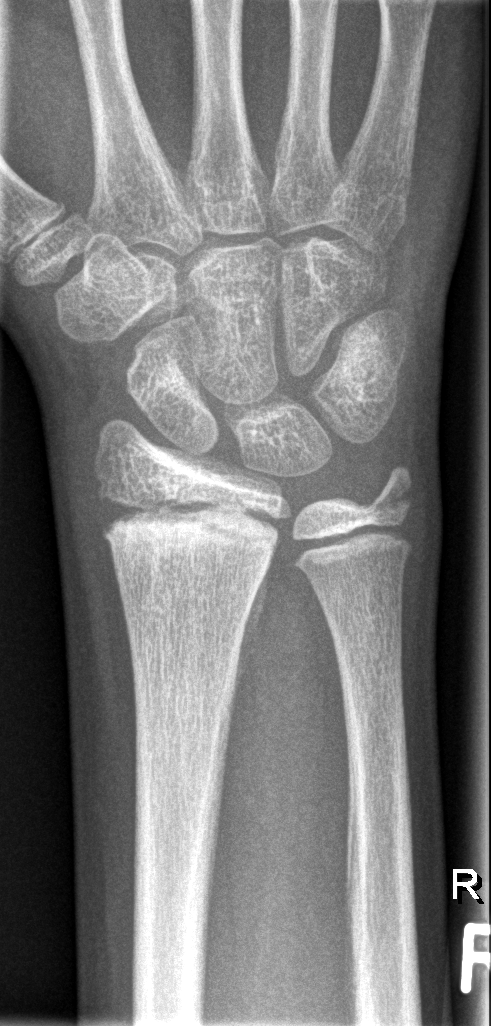

PA, R wrist XR, pediatric patient (male, age 12.6), index exam
* Fx: [x1=95, y1=486, x2=285, y2=561], [x1=360, y1=459, x2=421, y2=520].